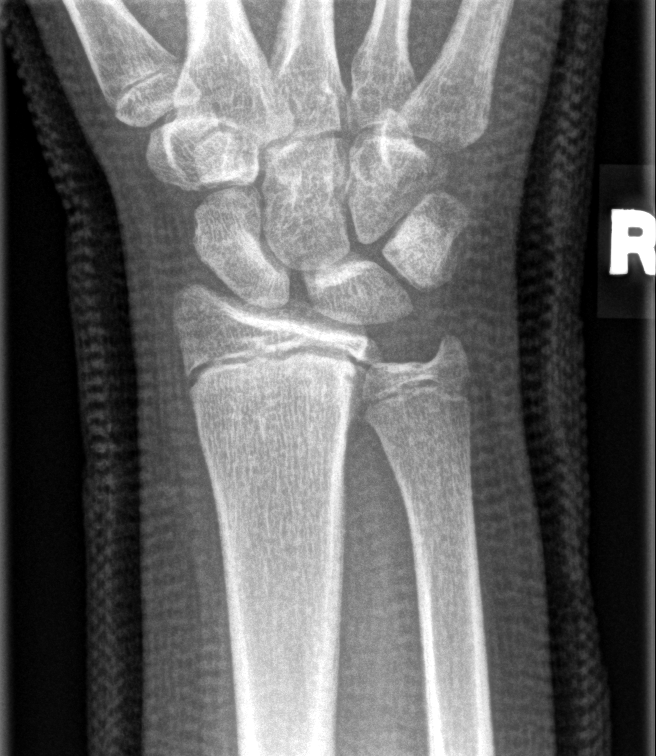 Frontal; R wrist X-ray; 13.1y F
Findings: Fracture: present but not clearly seen in this view. Fracture classified AO/OTA 23r-M/2.1.